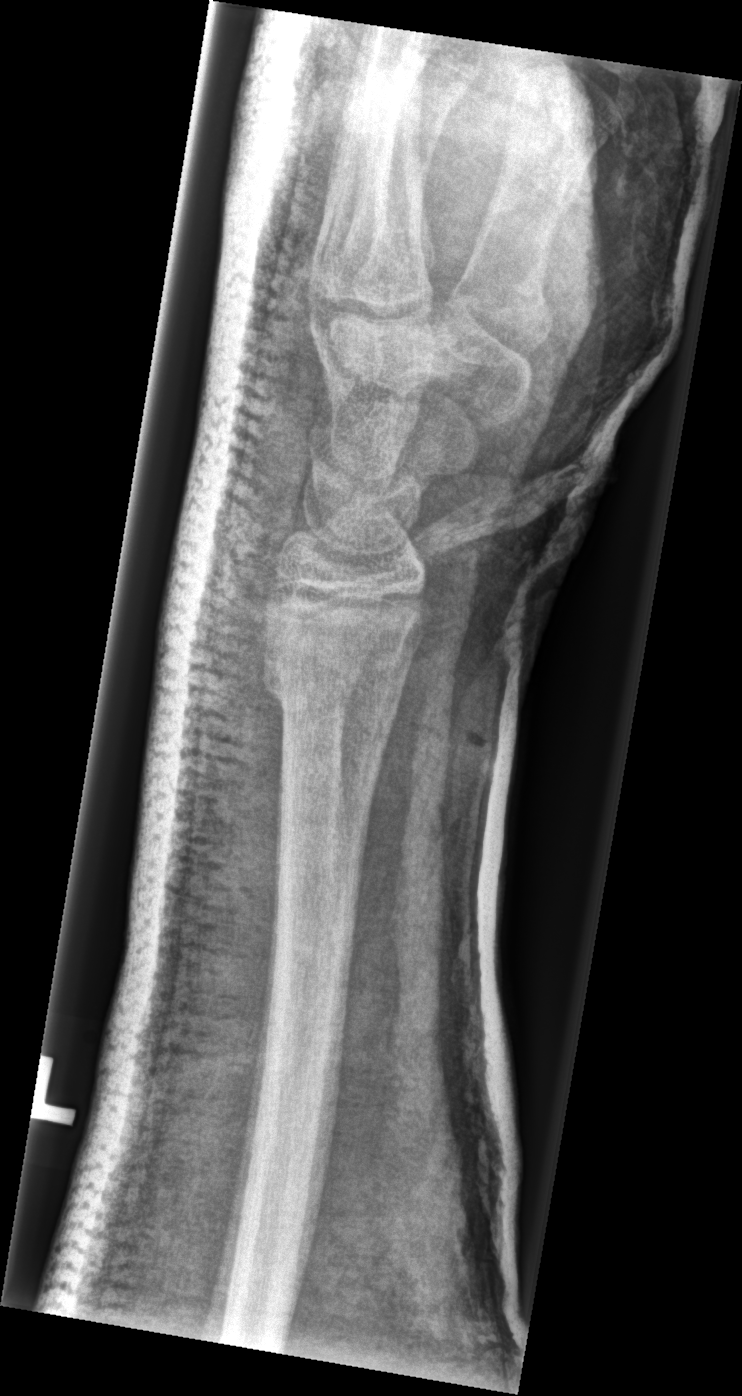 Lt wrist X-ray · lateral projection —
Findings: One Fx at (left=255, top=629, right=414, bottom=725). AO/OTA classification: 23r-M/2.1; 23u-E7.